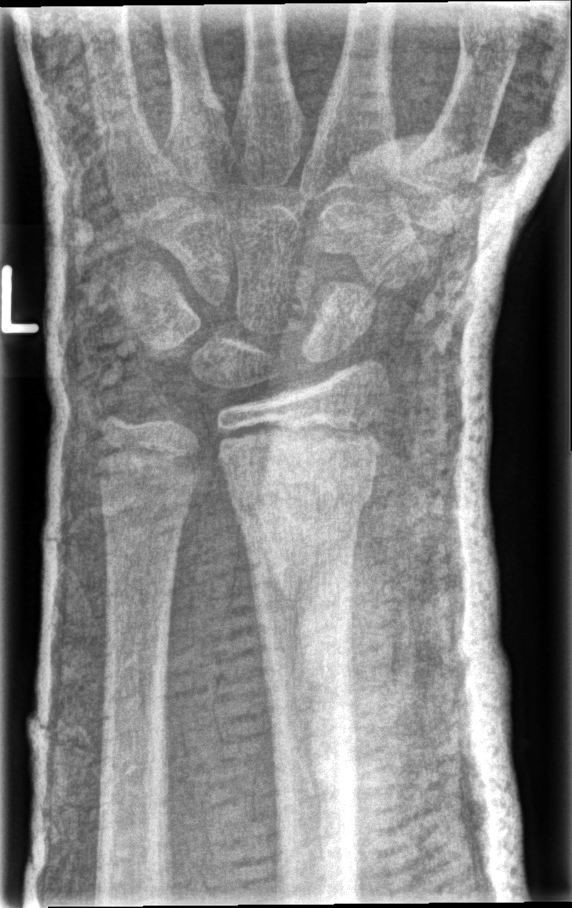 AP view · left wrist XR · 11.5y M:
Boxes as x1,y1,x2,y2 (top-left / bottom-right, pixel units). Bone fracture — (231, 456, 381, 534). AO/OTA classification: 23r-M/3.1.